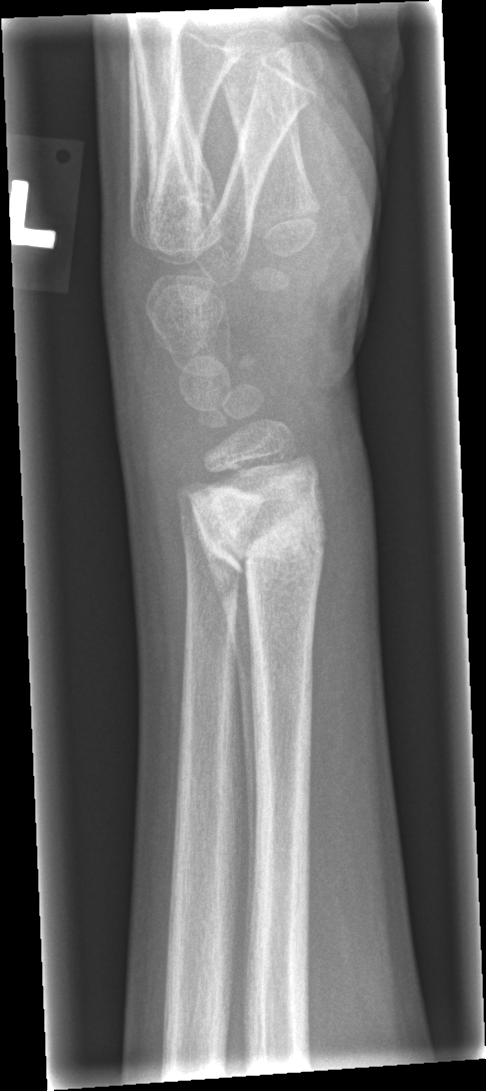 L plain radiograph of the wrist, oblique, 486 by 1091 pixels:
AO code 23-M/2.1. Fx — (left=187, top=477, right=332, bottom=577). One periosteal reaction at (left=197, top=523, right=260, bottom=939). Osteopenic.